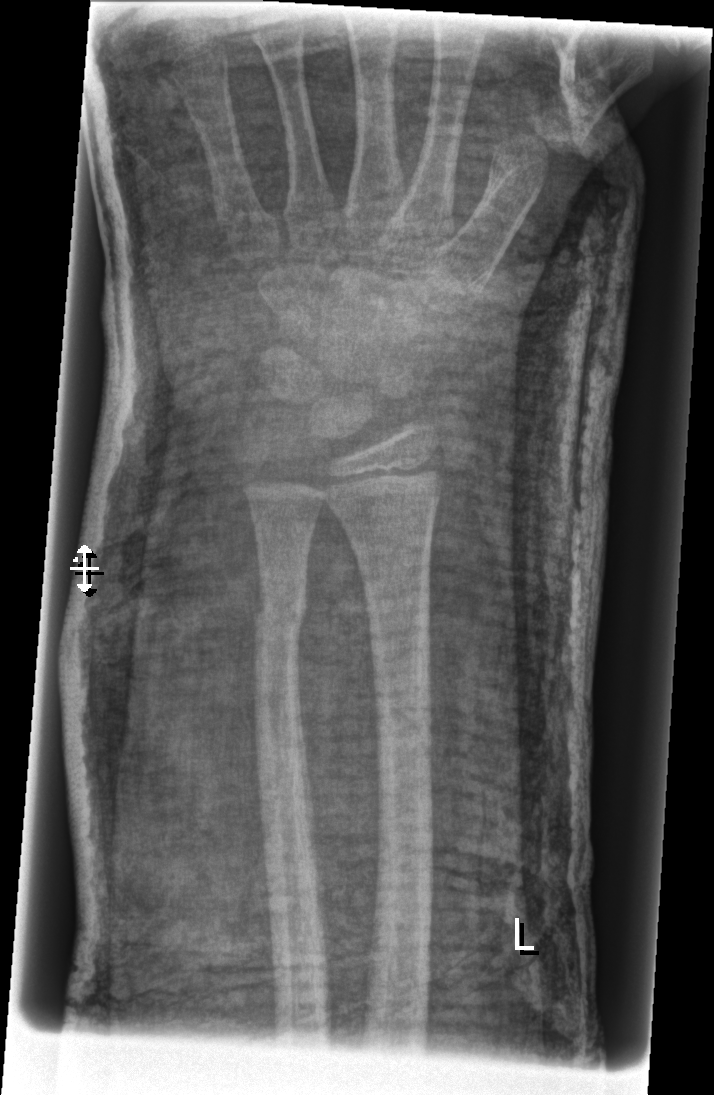

L wrist radiograph · PA · pediatric patient (girl, age 5.7) · 714 by 1095 pixels
Fracture = <369,687>-<439,769> <247,587>-<314,643>